L wrist XR; PA/AP projection; 4.5-year-old male; Siemens; 386x763:

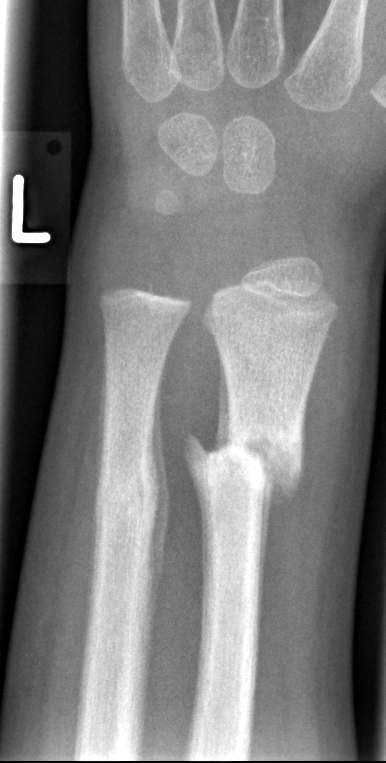

- Periosteal reaction — 149 352 170 643
  256 481 275 656
  212 353 232 454
  98 346 108 498.
- Bone fractures — 183 420 304 509; 91 448 166 549.